Lat view | L wrist radiograph | female, 13.4 yo | image 67.4 mm wide | 468 by 798 pixels

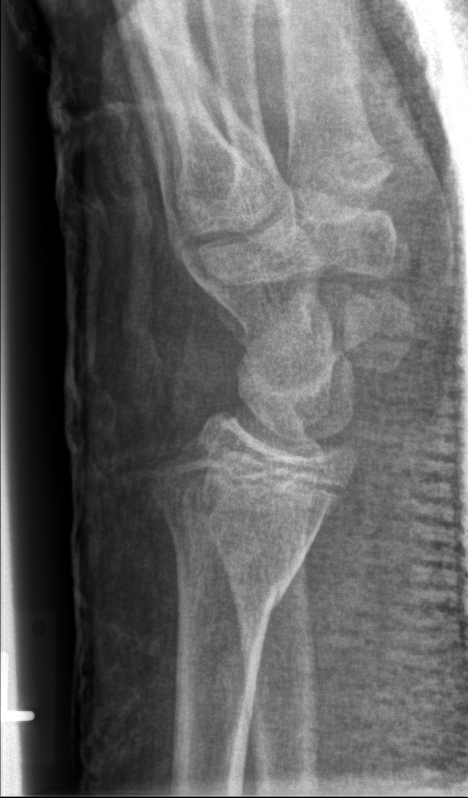

(coordinates are [x1, y1, x2, y2] in image pixels)
Bone fracture = 1 @ 145 453 331 611